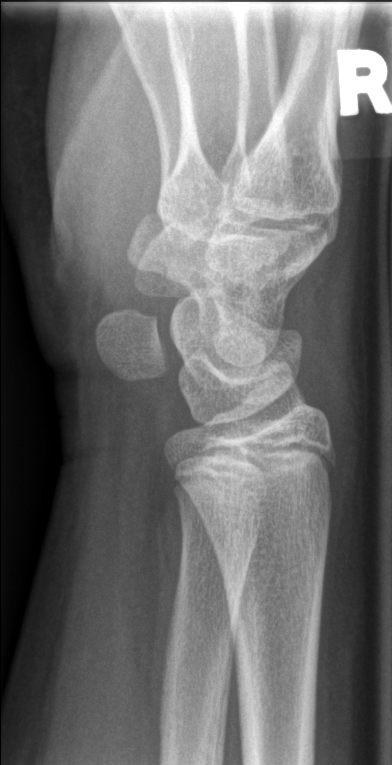

R pediatric wrist radiograph · lat · pediatric patient (girl, age 11.4) · image 56.4 mm wide · 392 x 765 px
FINDINGS: Fracture: none labeled.